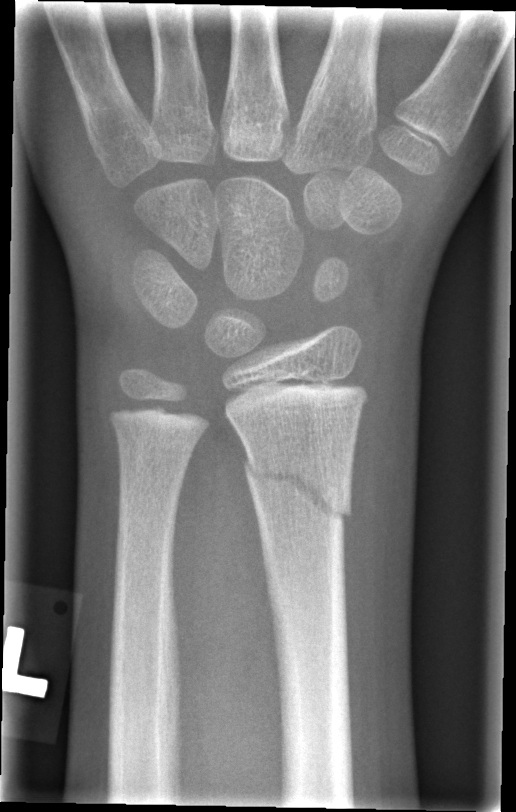

Frontal view; L plain radiograph of the wrist; image 74.3 mm wide
Q: Any fracture seen?
A: Fx — (left=239, top=445, right=355, bottom=532)
Q: AO code?
A: Fracture classified AO/OTA 23r-M/3.1